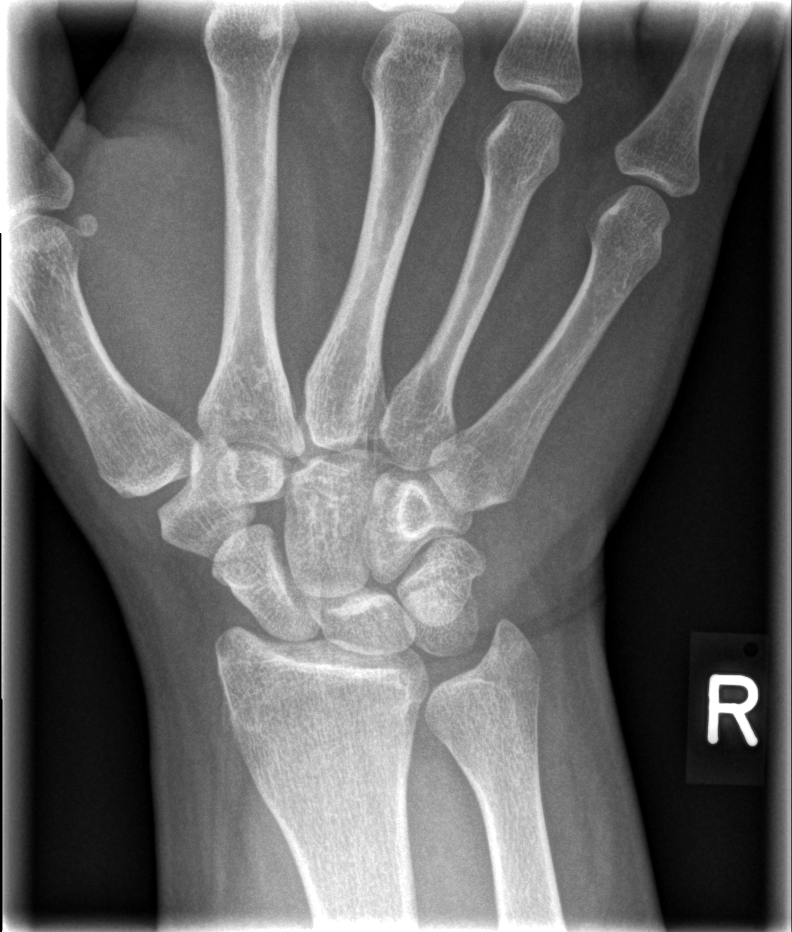
Posteroanterior · right wrist XR · age 16.7 y, female · initial study · 114.0 mm image width.
Fx: none.